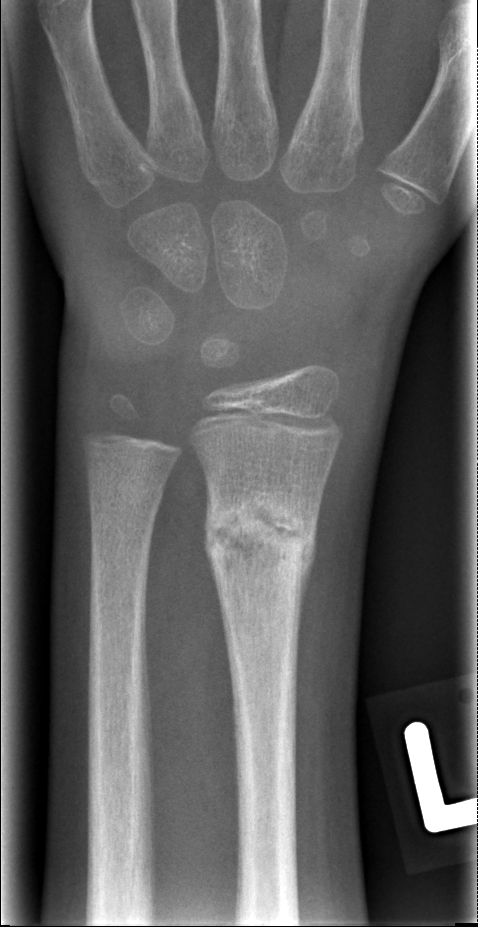
Left wrist plain radiograph of the wrist · AP projection · age 8.1 y, male · Siemens · image 68.8 mm wide · 478 x 927 px.
(boxes as x1,y1,x2,y2 (top-left / bottom-right, pixel units))
Q: Any periosteal thickening?
A: One periosteal reaction at [x1=298, y1=493, x2=321, y2=629]
Q: AO code?
A: Fracture classified AO/OTA 23r-M/3.1; 23u-M/2.1
Q: Is there a fracture?
A: Bone fractures — [x1=200, y1=471, x2=322, y2=600]; [x1=83, y1=466, x2=168, y2=523]
Q: Is there osteopenia?
A: Osteopenia